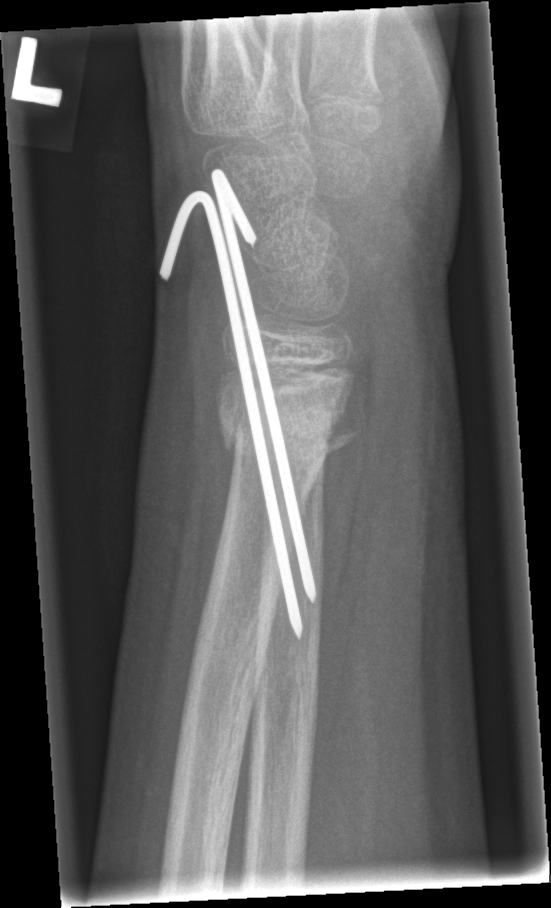 Left wrist XR | lateral | follow-up.
(boxes as x1,y1,x2,y2 (top-left / bottom-right, pixel units))
Q: Locate any fractures.
A: Fx — 214,400,361,465
Q: AO code?
A: AO code 23-M/3.1
Q: Any metal present?
A: Metallic hardware — 158,165,318,642